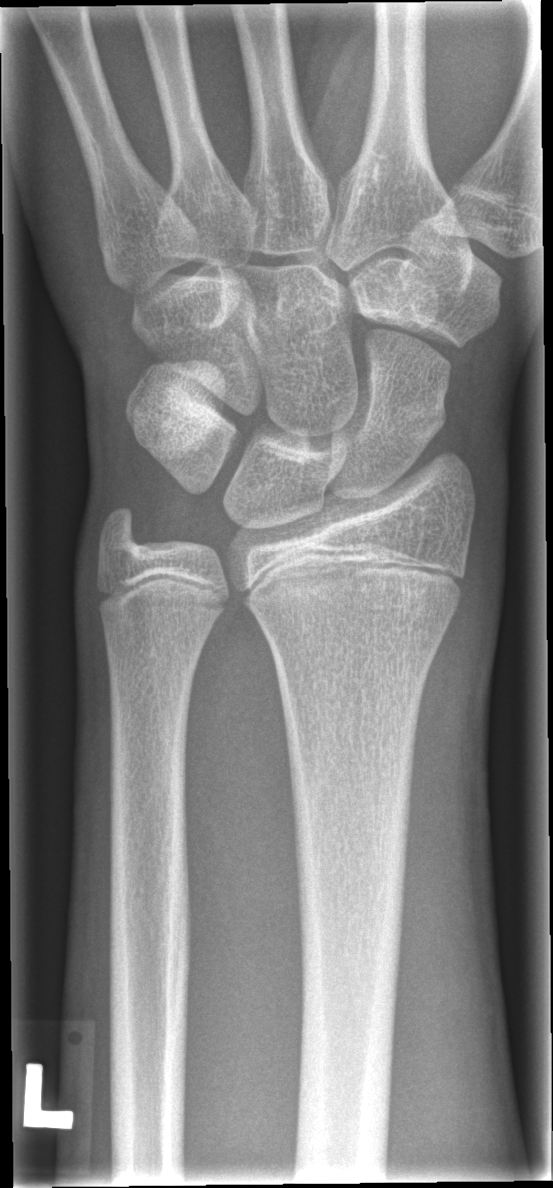
PA/AP projection · Lt wrist plain film.
Q: Fracture present?
A: Fx present but not clearly seen in this view
Q: What is the AO/OTA classification?
A: AO/OTA classification: 23r-M/2.1